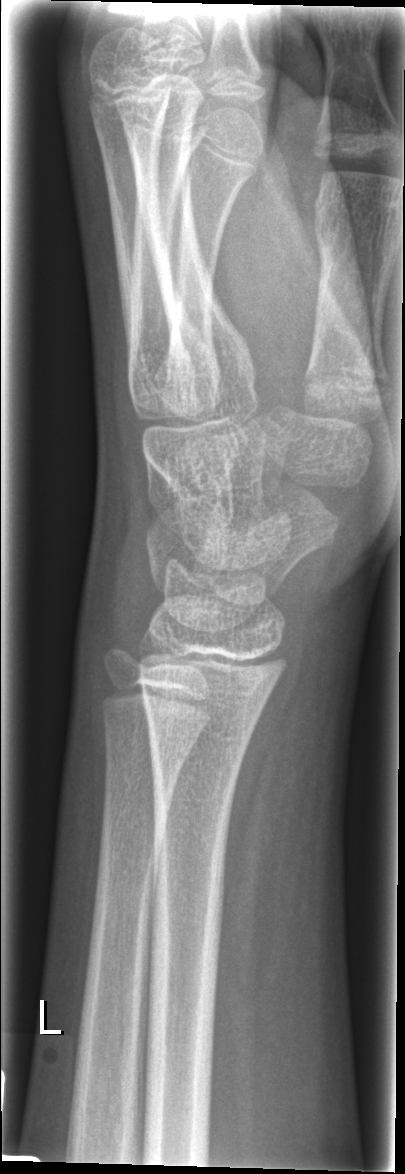 Lat view; Lt wrist radiograph; presentation radiograph:
FINDINGS: Fx: none.